Left wrist plain radiograph of the wrist; PA; acquired on Siemens: 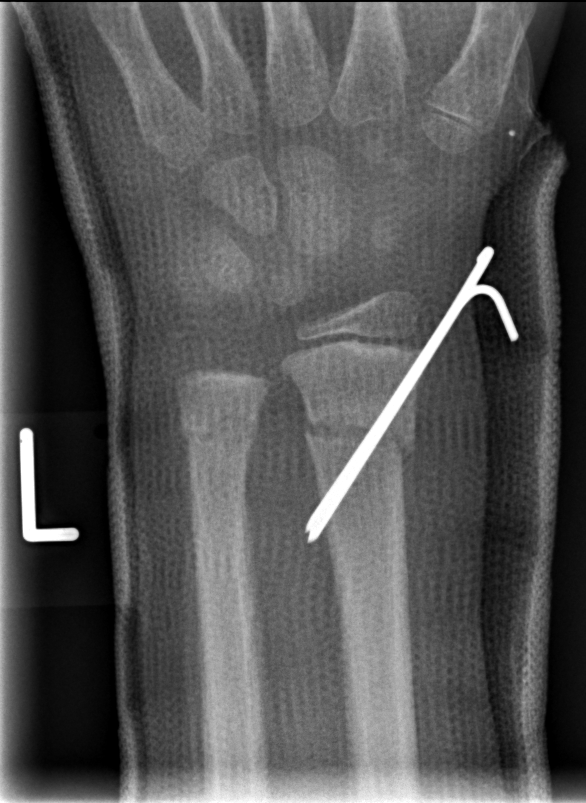

FINDINGS — (coordinates are [x1, y1, x2, y2] in image pixels) Fx identified at 301 394 419 471 | 175 406 263 460. Metallic hardware — 291 240 525 555. AO code 23r-M/3.1; 23u-M/2.1.